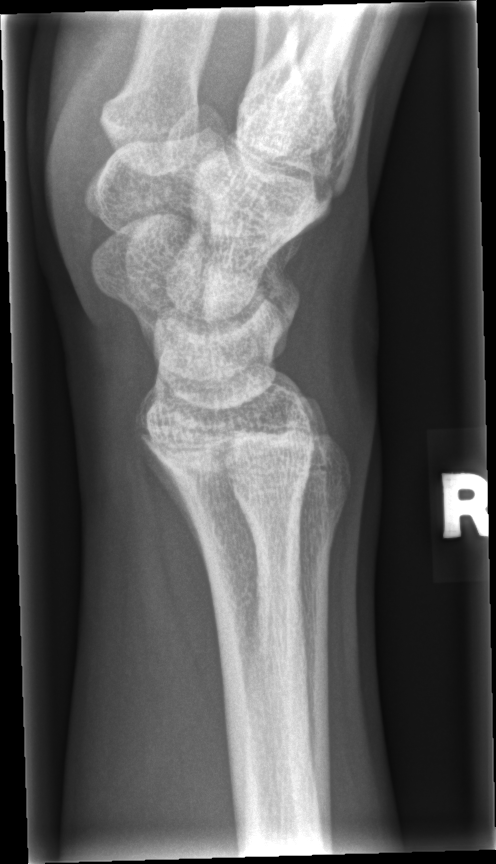

Right wrist plain film; lat; 17.7y M —
bone fracture: none labeled